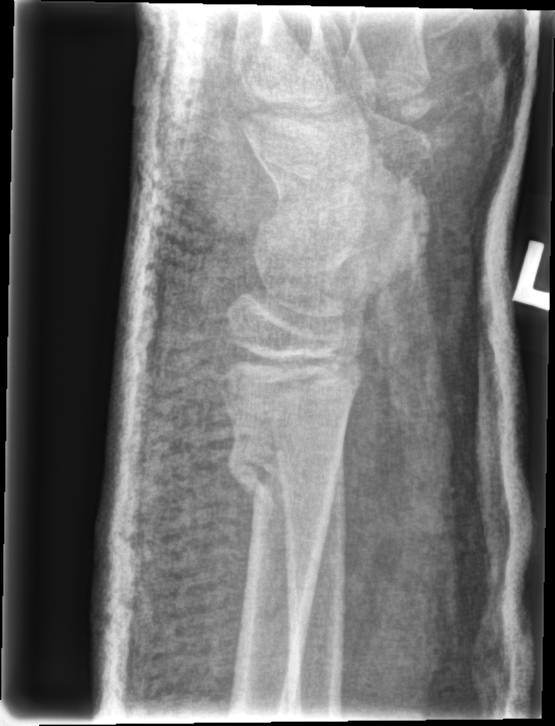
Lateral projection; L wrist plain film; age 11.9 y, boy
AO code 23r-M/2.1. Fracture — <223,424>-<344,515>.